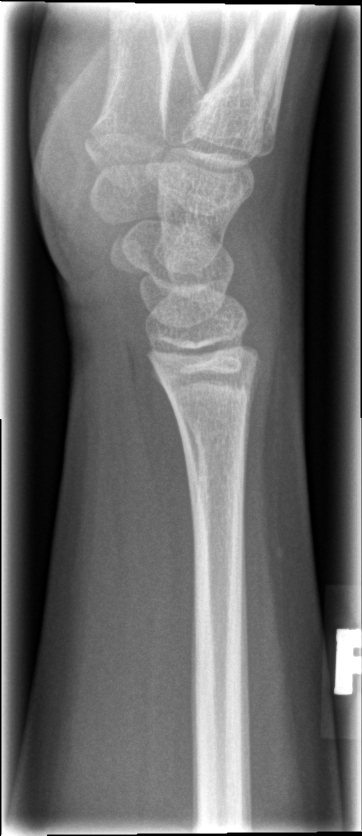

Right wrist plain film; lat projection; age 8.9 y, female; detector: Siemens; image 52.1 mm wide:
Findings: No fracture bounding box.